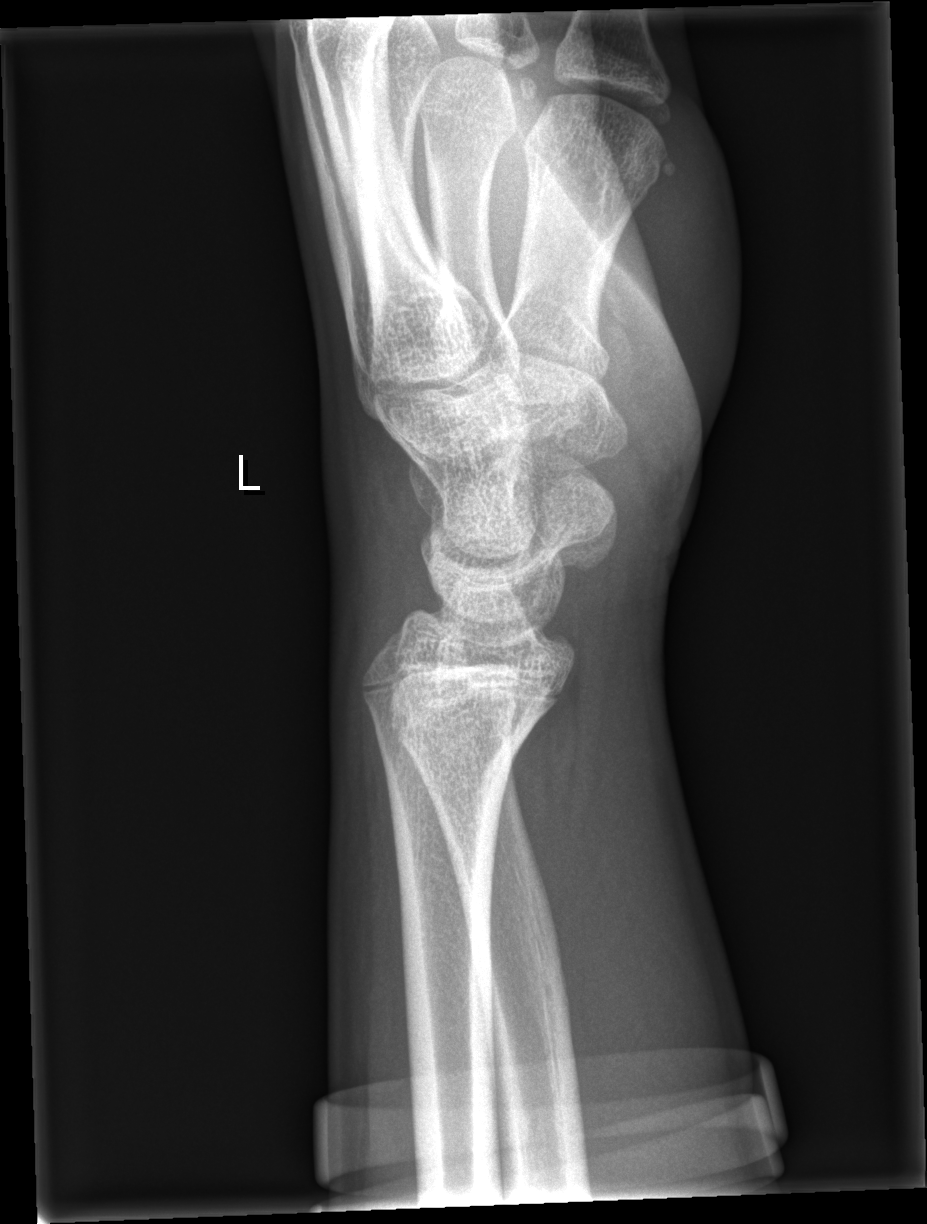

Lateral projection | left wrist X-ray | diagnosis uncertain | detector: Siemens.
* Fx: present but not clearly seen in this view.
* AO code 23r-M/2.1.